Right wrist X-ray, lateral, presentation radiograph: 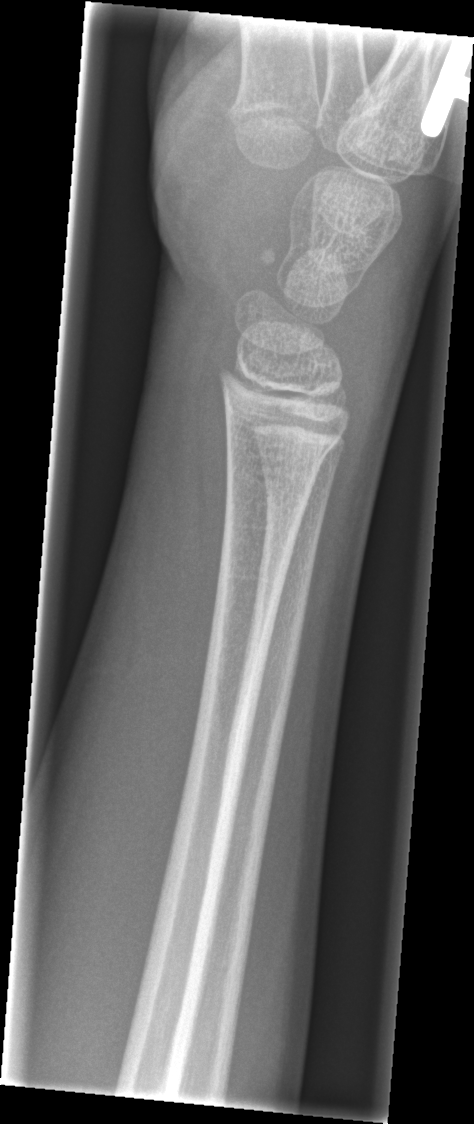

(coordinates are [x1, y1, x2, y2] in image pixels)
AO/OTA = 23r-M/2.1
bone fracture = 222,425,345,478